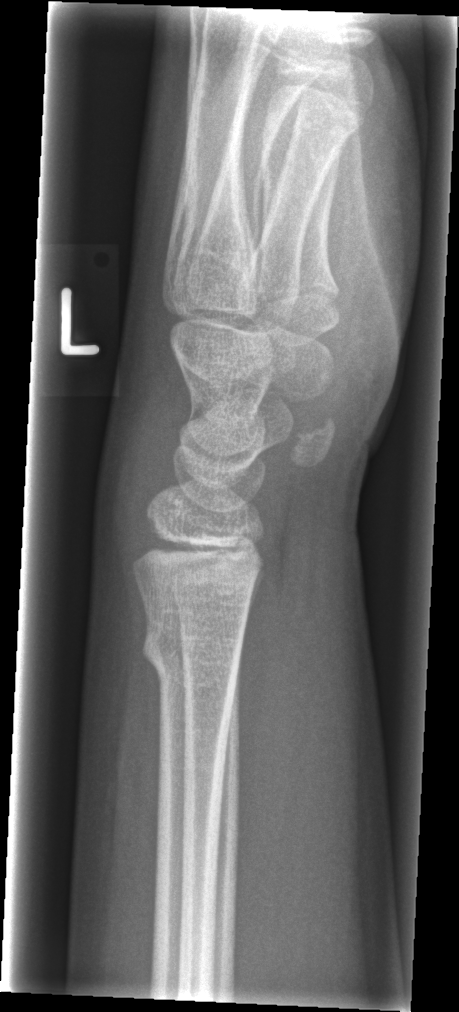 Lat view, Lt pediatric wrist radiograph, age 7 y, female
Pronator sign: bbox(233, 580, 316, 923). Fx — bbox(137, 617, 248, 699).